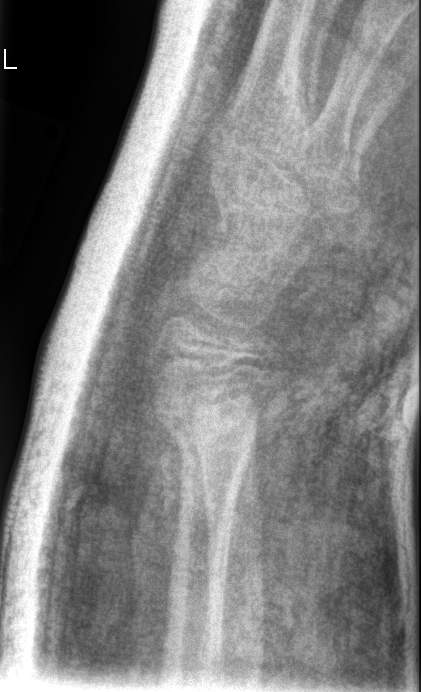 Lt wrist radiograph | lat | image width 60.6 mm | image size 421x692
* One fracture at bbox(143, 371, 277, 454).
* Fracture classified AO/OTA 23r-M/3.1; 23u-M/2.1.
* Osteopenic.